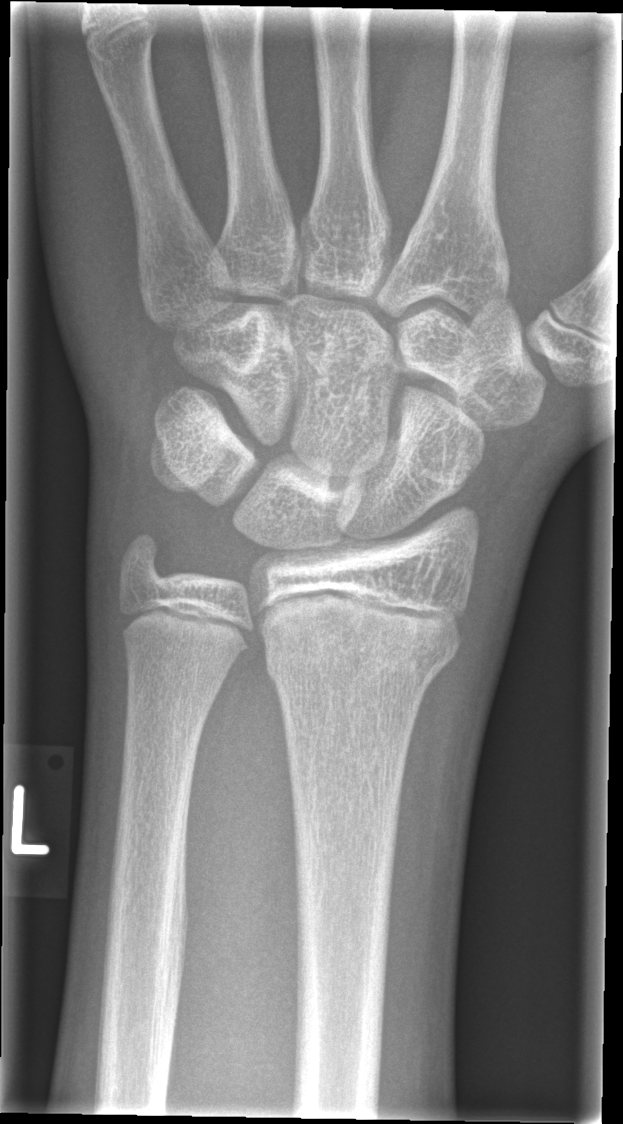 L wrist XR; PA/AP projection; 14.7y M; presentation radiograph.
* Bounding boxes in image-pixel xyxy.
* Fracture: 261,617,467,705.